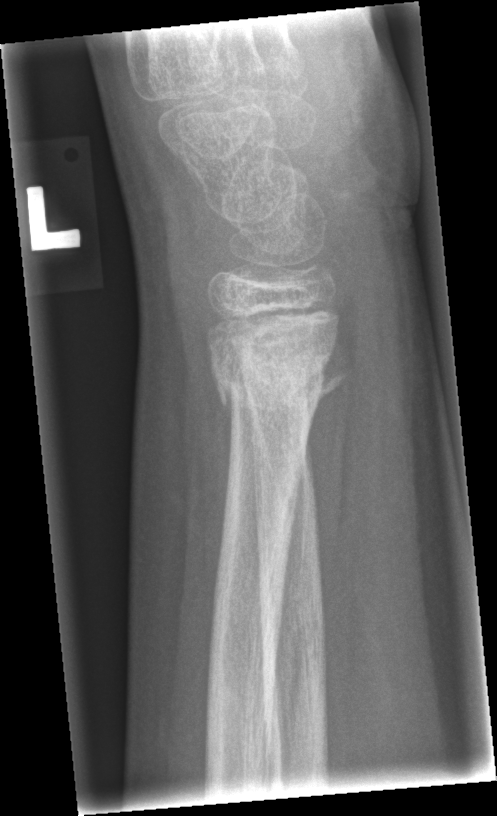

Lt wrist plain film, lateral view, pediatric patient (male, age 11.2), 497 by 816 pixels.
Osteopenia. Bone fracture identified at <209,336>-<351,426>.